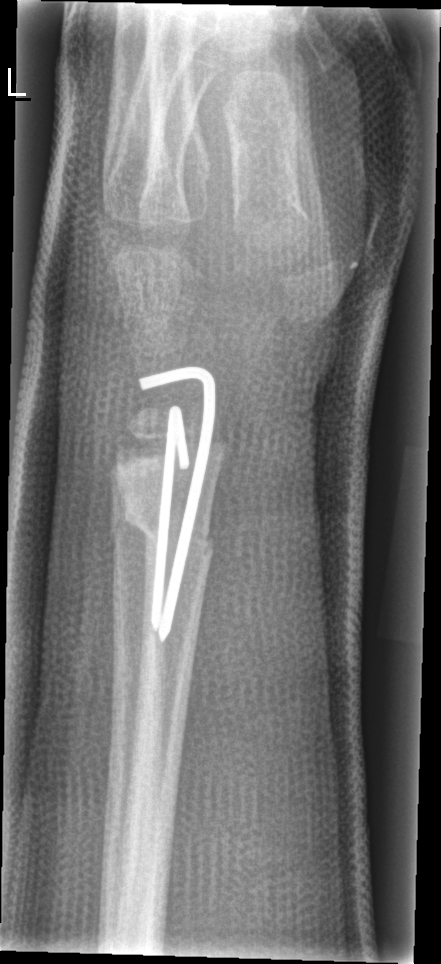
Lat projection; Lt pediatric wrist radiograph —
FINDINGS — Fx: (left=120, top=497, right=221, bottom=567). AO/OTA classification: 23r-M/3.1; 23u-M/2.1. Metallic hardware — (left=134, top=361, right=226, bottom=652).